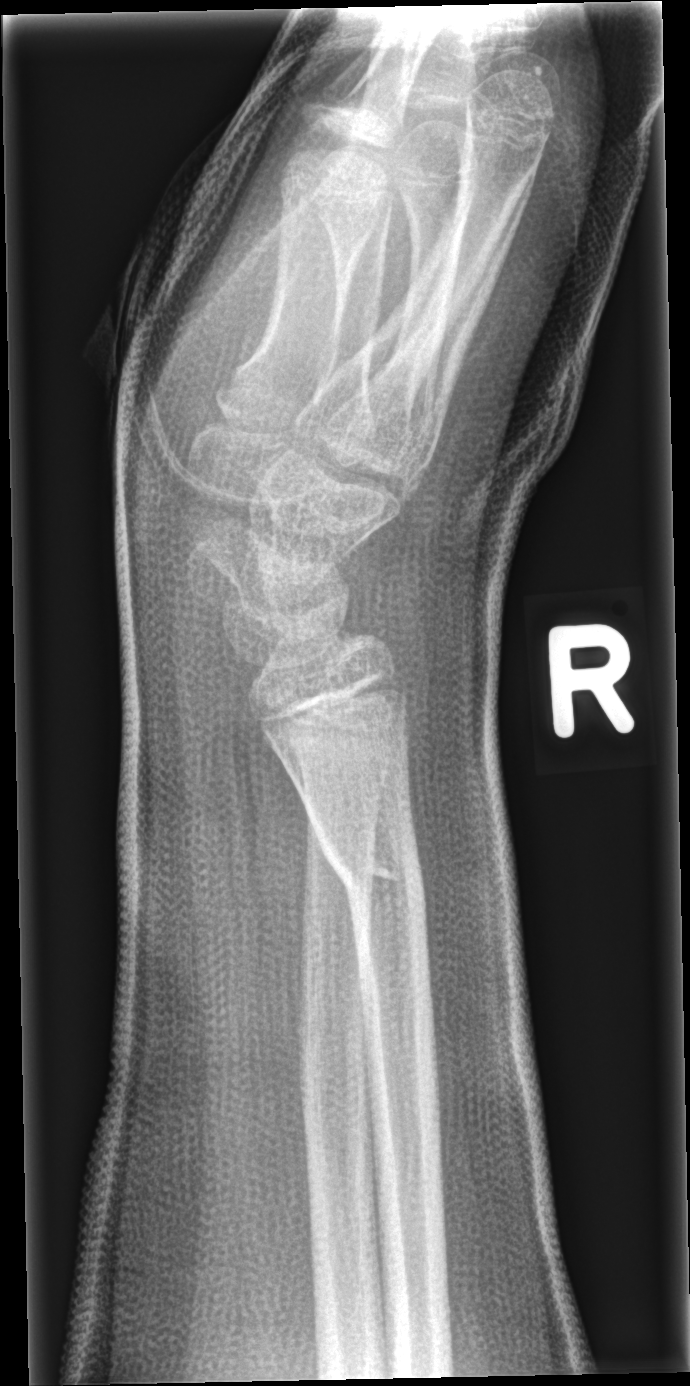 Lat view, R pediatric wrist radiograph, 13.5-year-old male:
FINDINGS — Fracture — [321, 827, 428, 919].